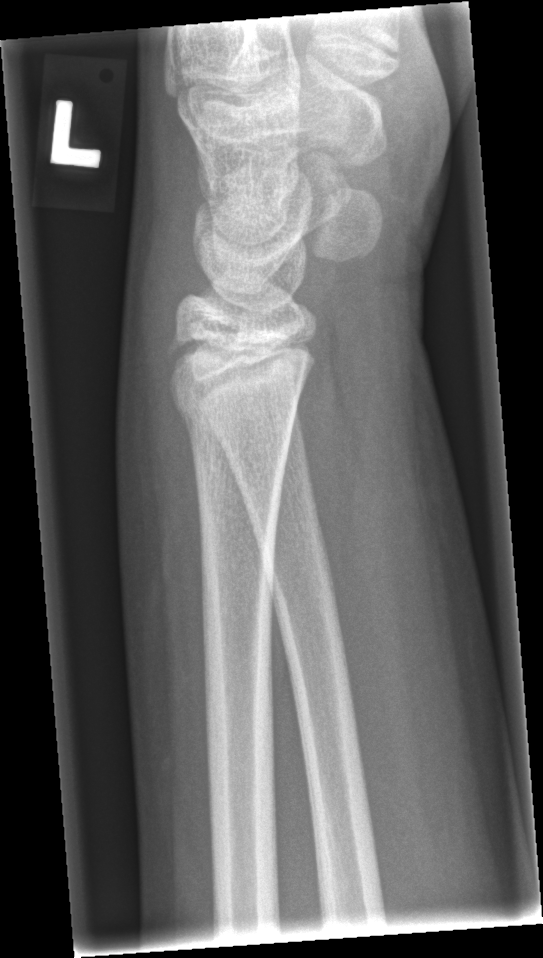 Lateral view | left wrist XR:
• Pixel coordinates, top-left origin, xyxy.
• Fracture classified AO/OTA 23r-M/2.1.
• One fracture at (164, 371, 300, 452).